Lateral; left wrist plain film; 10.2y M; imaged through cast.
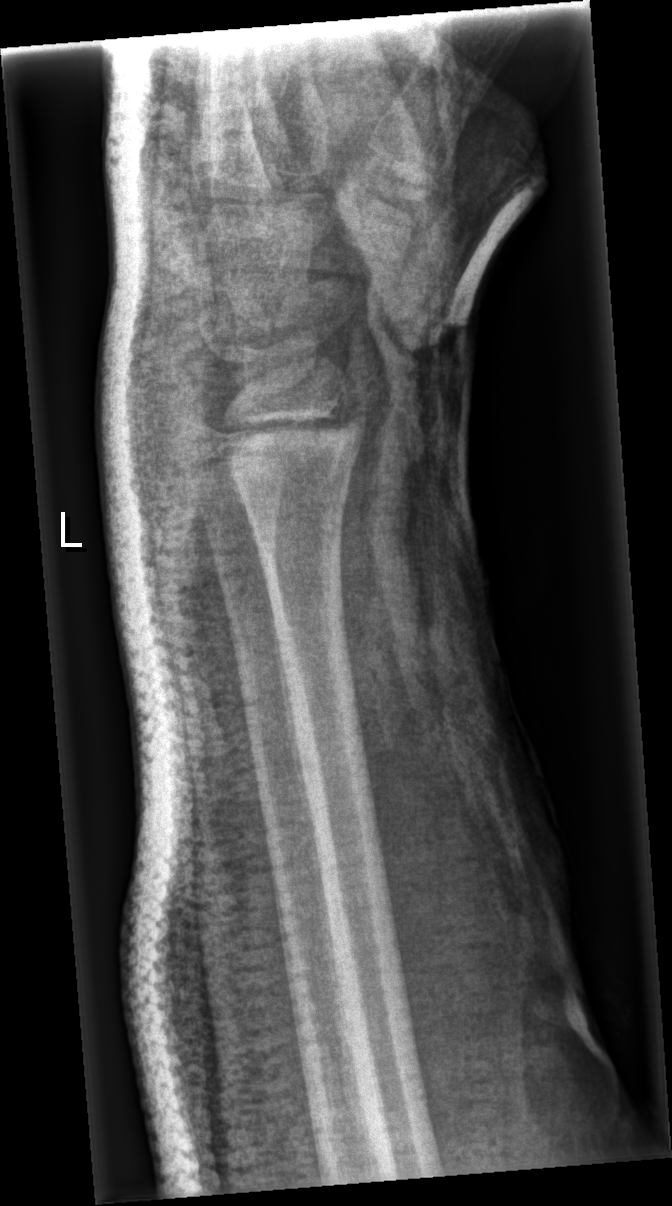
(pixel coordinates, top-left origin, xyxy)
Q: Fracture present?
A: One fracture at <220,399>-<374,505>
Q: AO code?
A: Fracture classified AO/OTA 23r-E/1